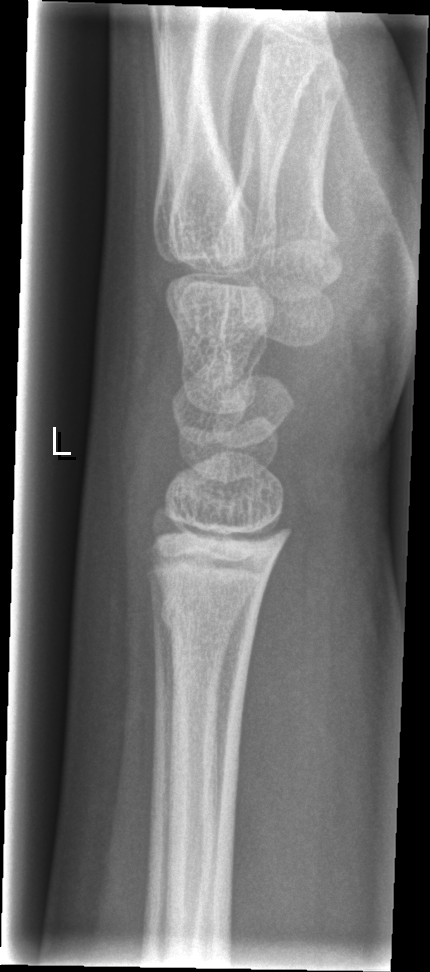

Left pediatric wrist radiograph | lateral view —
FINDINGS — Fracture: bbox(157, 586, 262, 637). Fracture classified AO/OTA 23r-M/2.1.